Left plain radiograph of the wrist, PA projection, age 8 y, boy, 83.4 mm image width 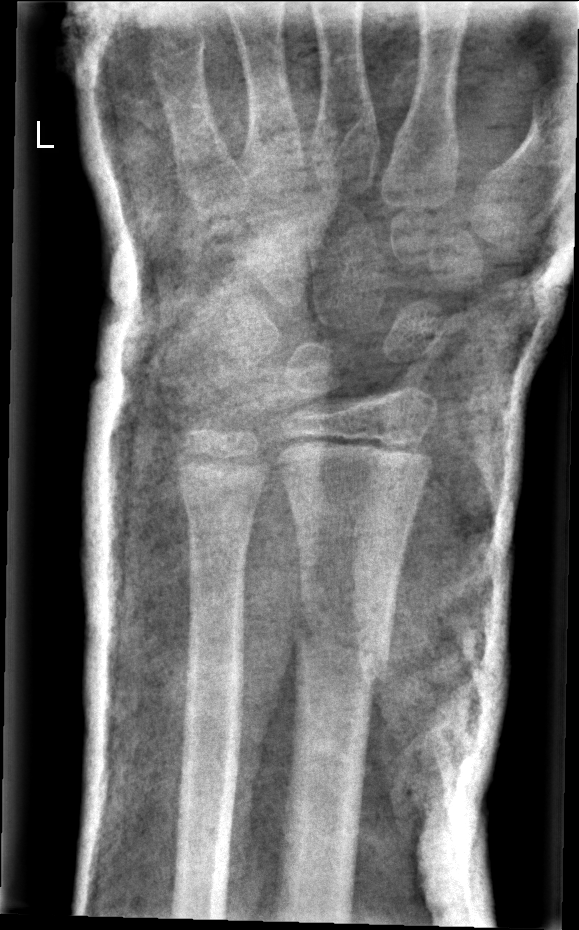

Findings: (boxes as x1,y1,x2,y2 (top-left / bottom-right, pixel units)) AO code 23r-M/3.1; 23u-M/2.1. One fracture at 288,564,408,700.